Lateral view | left wrist radiograph | index exam:
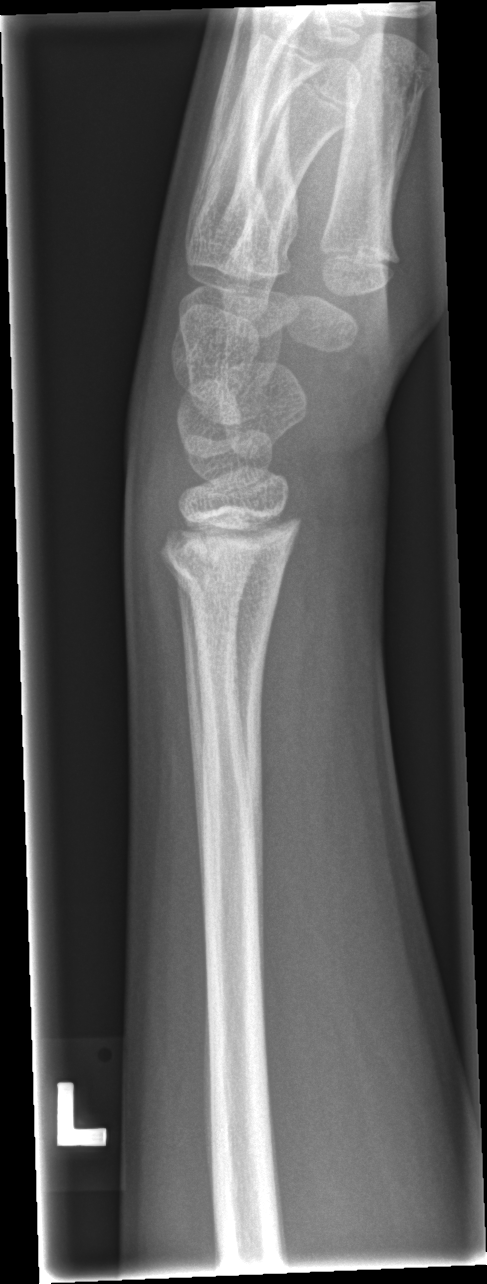 * Boxes as x1,y1,x2,y2 (top-left / bottom-right, pixel units).
* Soft tissue abnormality — <122,346>-<191,576>.
* Bone fracture — <160,546>-<286,622>.